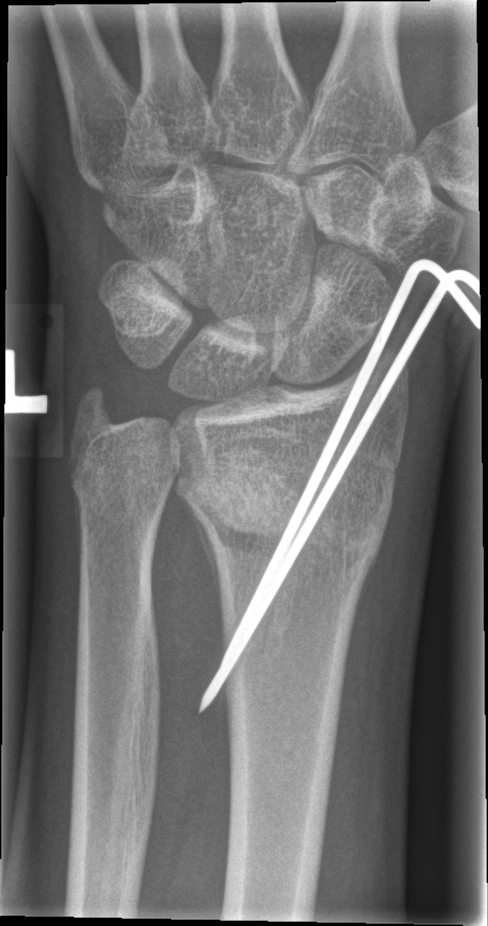 PA/AP, L wrist radiograph, age 15.1 y, girl, detector: Siemens, image width 70.3 mm —
{"fracture": "1 @ [x1=186, y1=451, x2=392, y2=580]", "metal": "1 @ [x1=197, y1=255, x2=482, y2=714]", "periostealreaction": "[x1=186, y1=493, x2=226, y2=623]"}